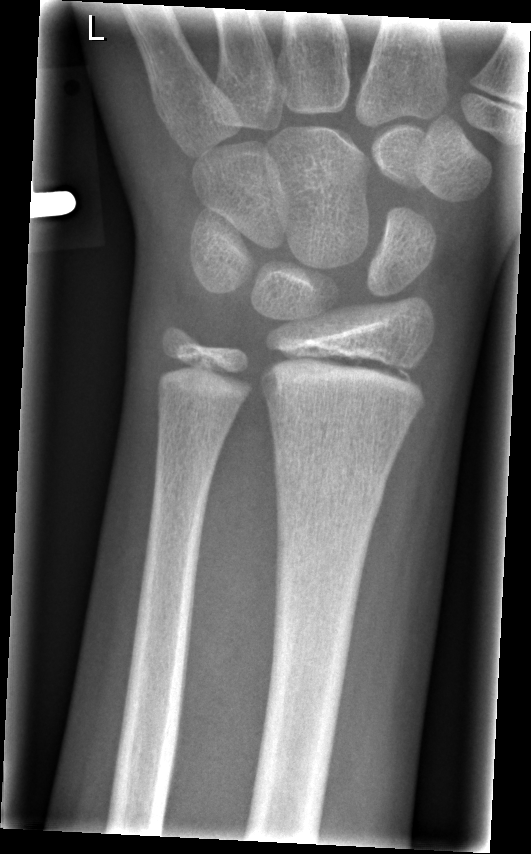

Posteroanterior view, Lt pediatric wrist radiograph, pediatric patient (boy, age 9.6), presentation radiograph, 531 by 854 pixels.
Q: Fracture present?
A: Fracture — (268, 438, 389, 525)